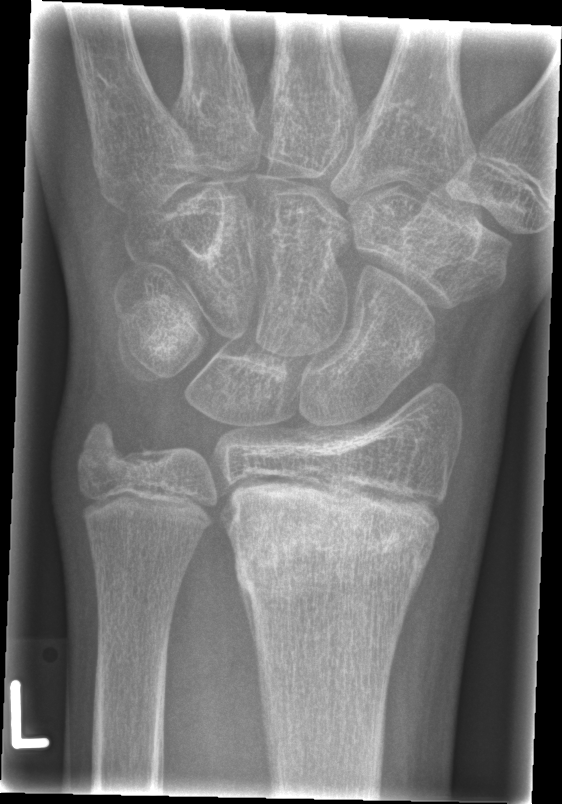

PA · Lt pediatric wrist radiograph · 14.2-year-old boy · follow-up —
* Fracture: <224,496>-<445,603>; <73,419>-<150,475>.
* Osteopenia.
* One periosteal reaction at <231,540>-<252,657>.
* AO code 23r-E/2.1; 23u-E/7.